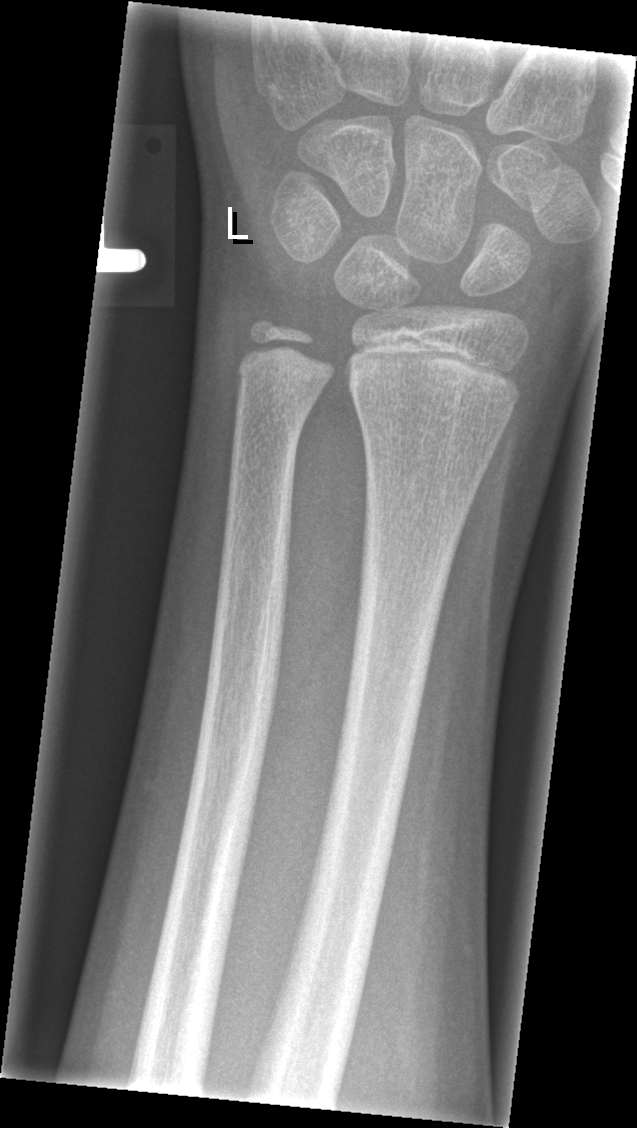
L wrist plain film, frontal, age 10.9 y, boy —
Fracture: none labeled